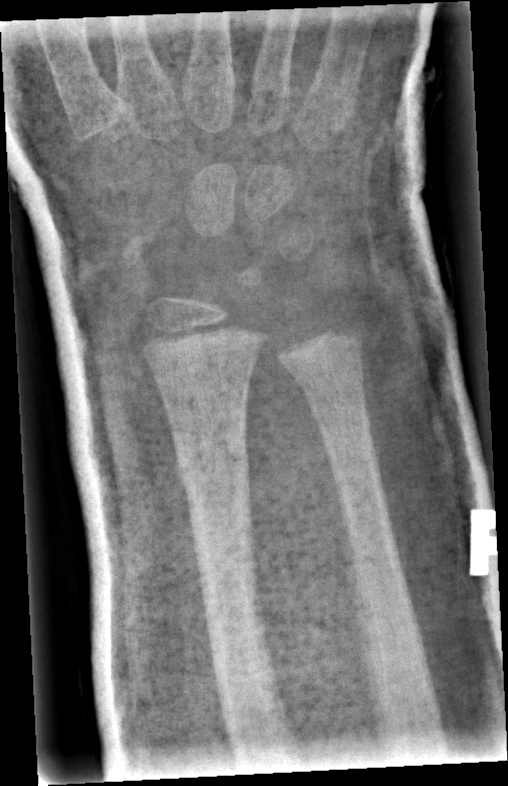 Frontal view; right pediatric wrist radiograph; pediatric patient (male, age 3.6); follow-up study; 508 x 786 px
FINDINGS — One bone fracture at [171, 425, 252, 501]. AO code 23r-M/2.1.